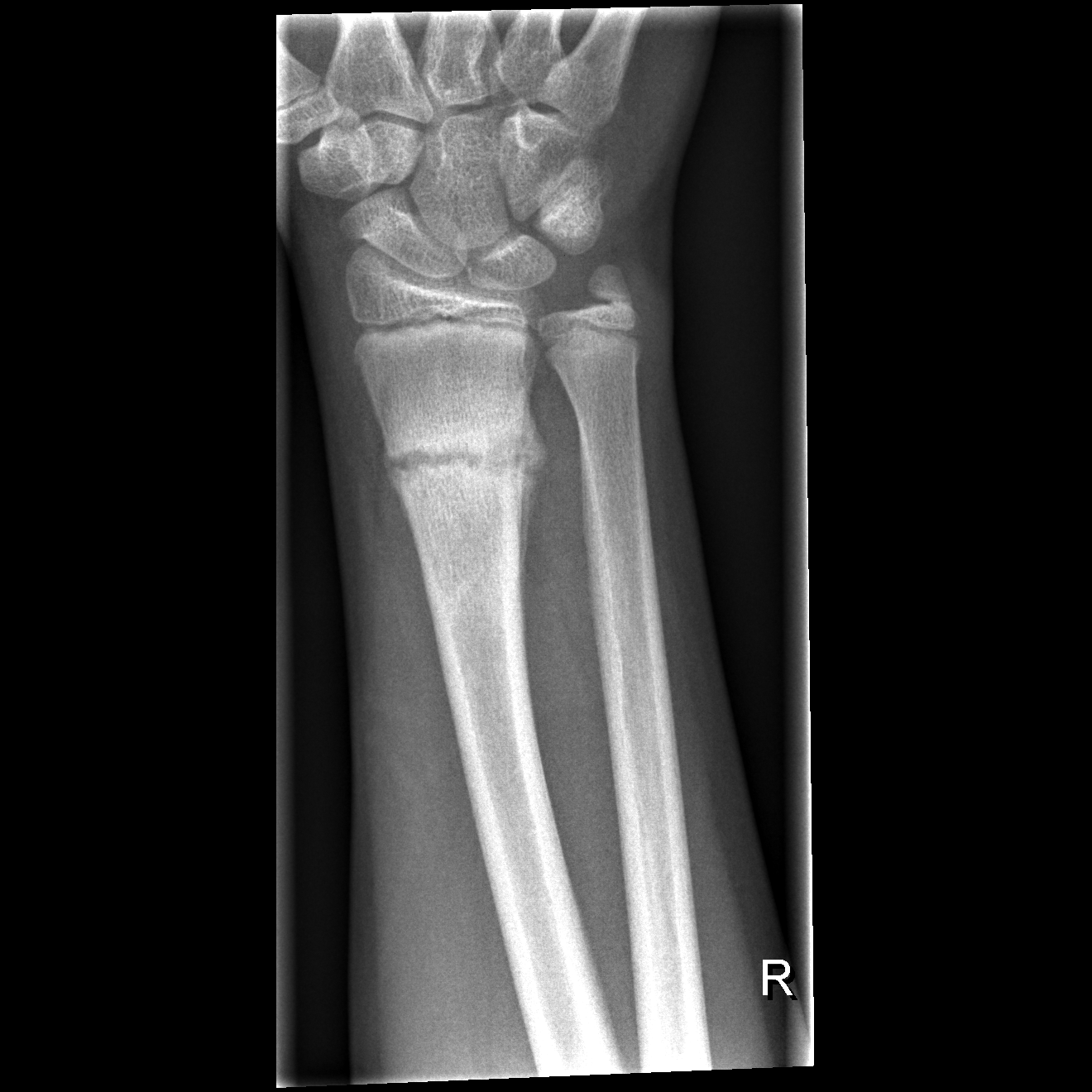
Right wrist pediatric wrist radiograph | PA/AP projection | pediatric patient (male, age 13.2) | follow-up:
FINDINGS — AO code 23r-M/3.1; 23u-E/7. Periosteal reaction: 515,384,550,678. Fractures — 382,408,537,515 | 575,255,639,325.